AP, Lt wrist radiograph, subsequent exam, Siemens. 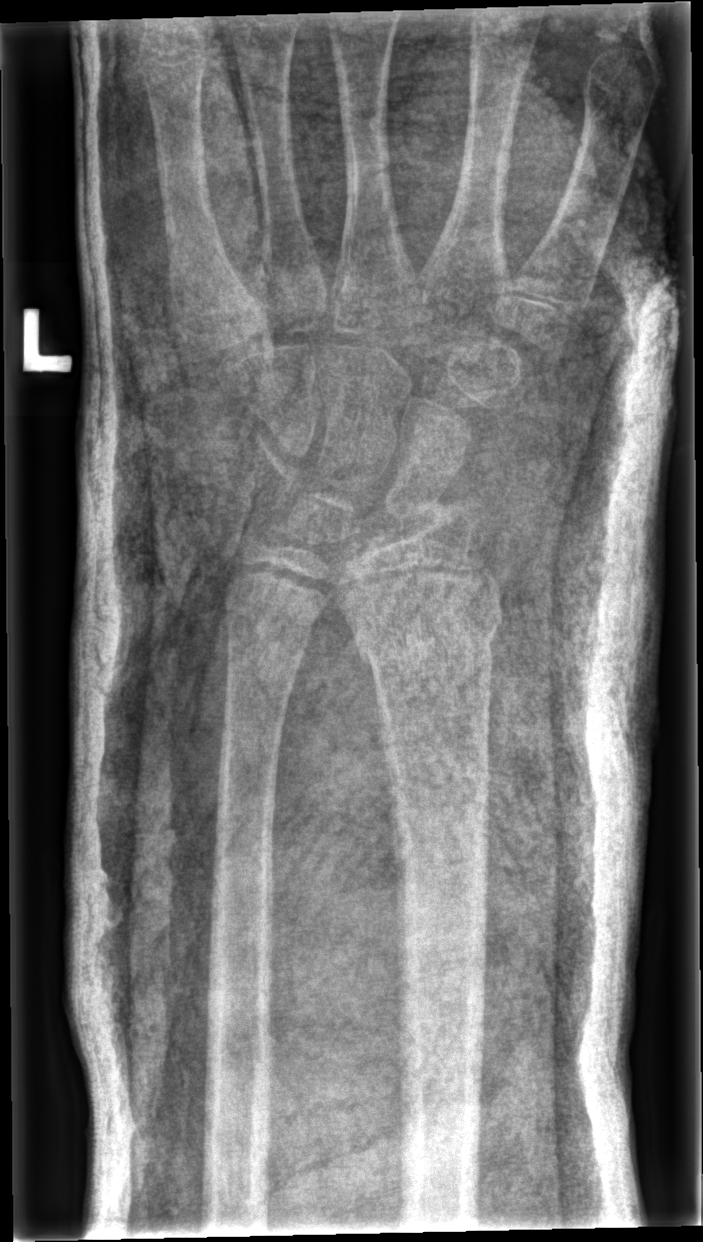
# boxes as x1,y1,x2,y2 (top-left / bottom-right, pixel units)
fracture: [340, 573, 507, 670]
ao: 23r-M/2.1